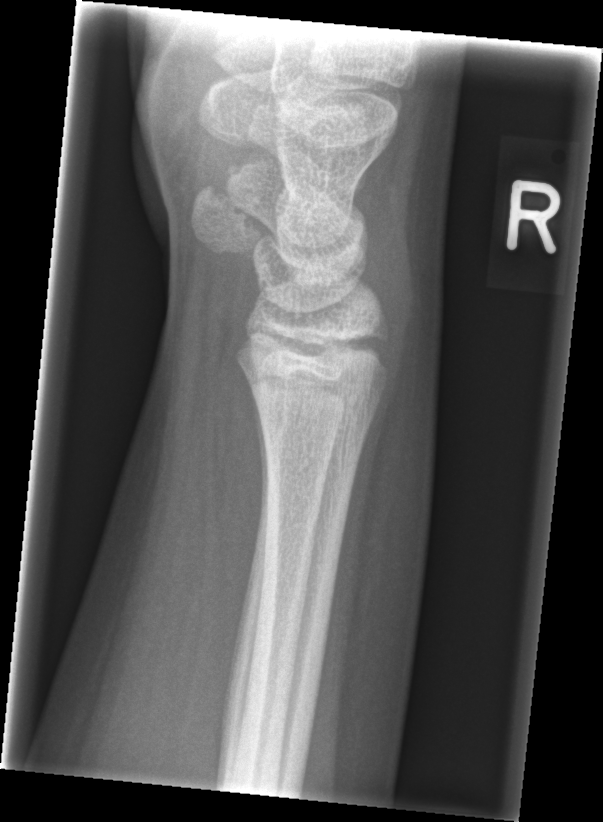
Right plain radiograph of the wrist | lat | 11.6-year-old male | index exam | image 86.8 mm wide | 603 by 822 pixels
Fx: none labeled